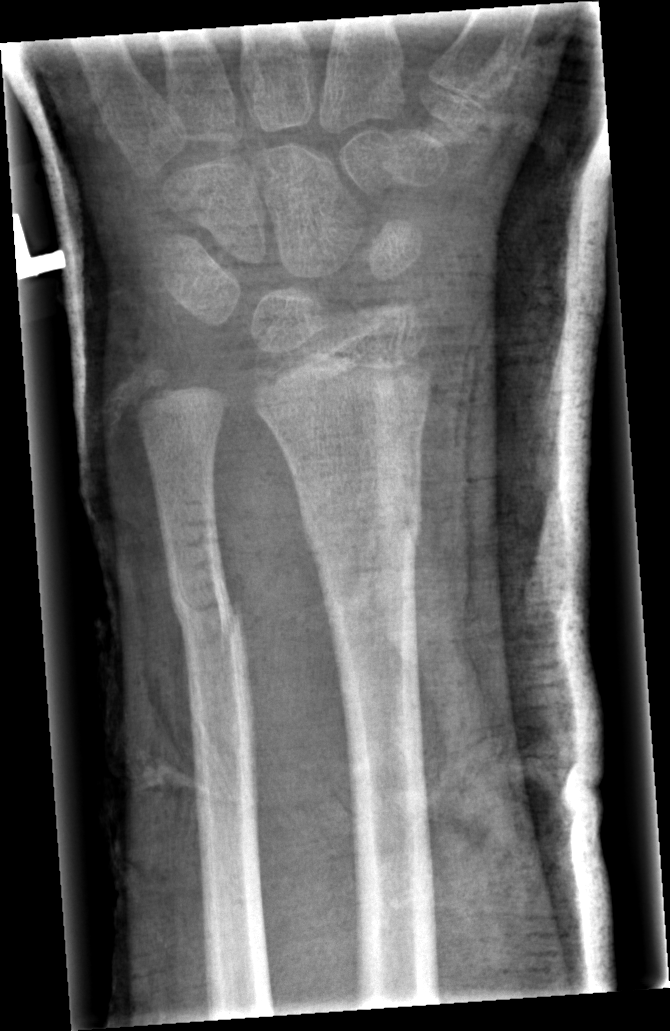 Lt wrist XR; frontal view; 8.2y M; 96.5 mm image width —
AO code = 23-M/3.1
fracture = 2 @ (left=165, top=546, right=251, bottom=663), (left=295, top=490, right=424, bottom=565)